L pediatric wrist radiograph; PA/AP projection — 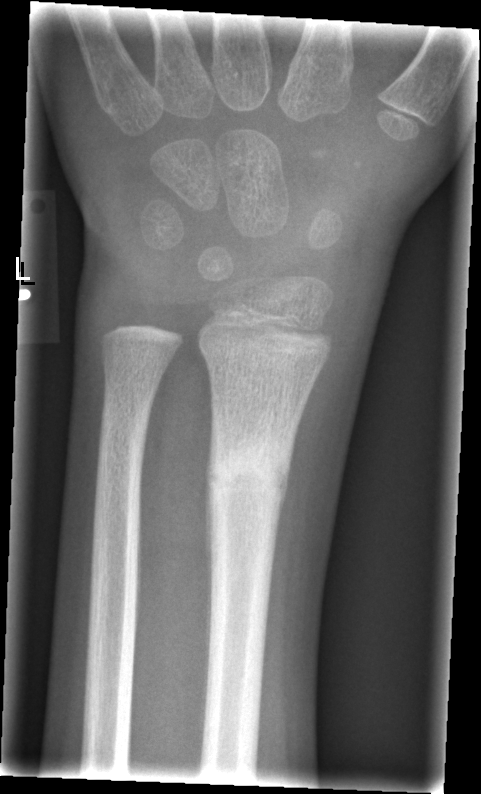 ao: 23-M/3.1
fracture: bbox(205, 443, 295, 513); bbox(97, 395, 155, 448)
periostealreaction: 2 @ bbox(265, 428, 297, 633) bbox(204, 423, 217, 675)